Lt pediatric wrist radiograph · posteroanterior projection · 72.7 mm image width: 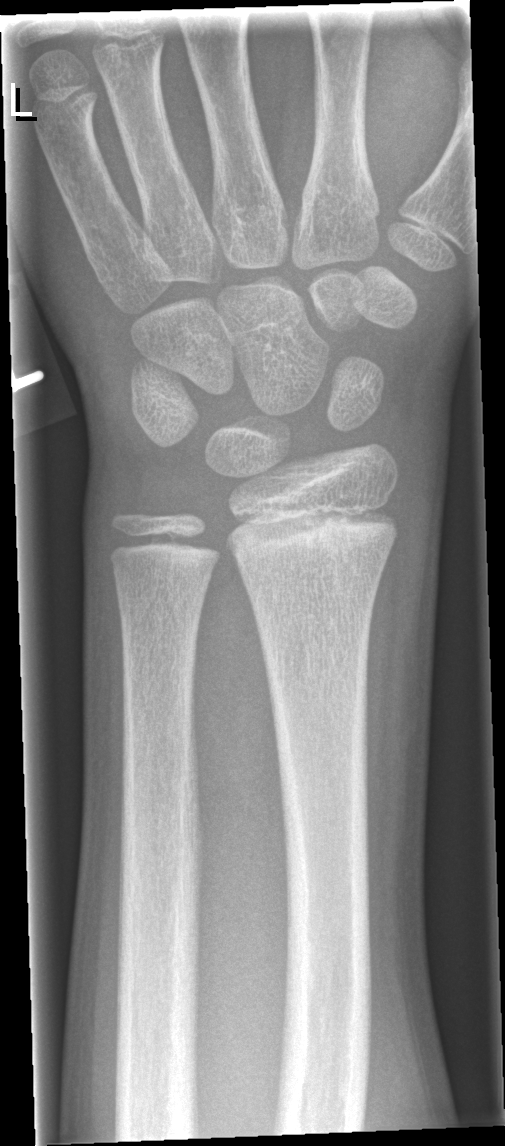
Fracture present, but no bounding box because it is not clearly seen in this view. AO/OTA classification: 23r-E/1.